Lt wrist radiograph, frontal view, 11.5-year-old boy —

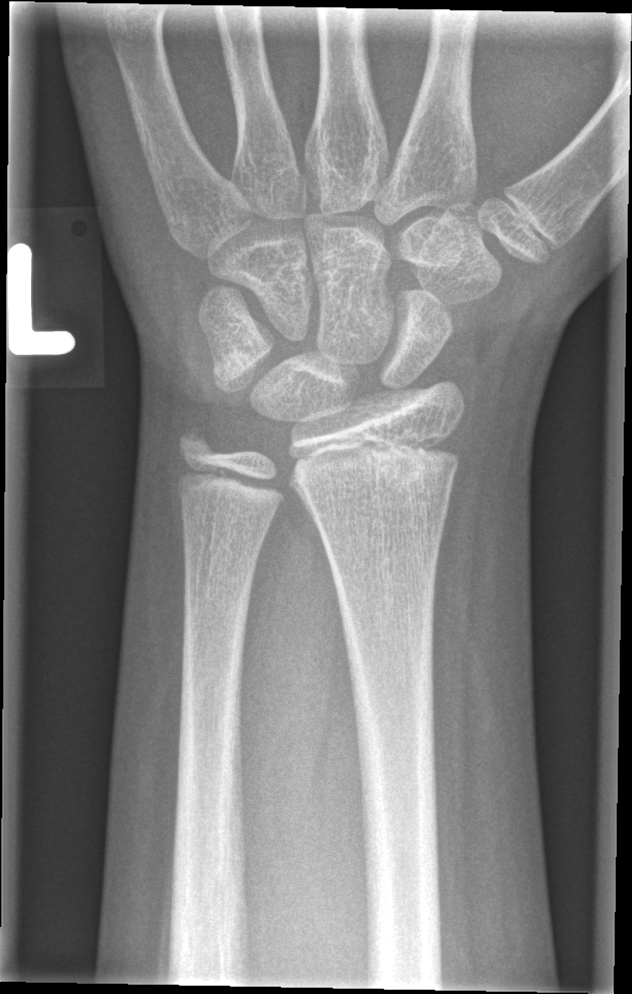 (boxes as x1,y1,x2,y2 (top-left / bottom-right, pixel units))
AO/OTA: 23u-E/7
bone fracture: (left=171, top=415, right=221, bottom=468)